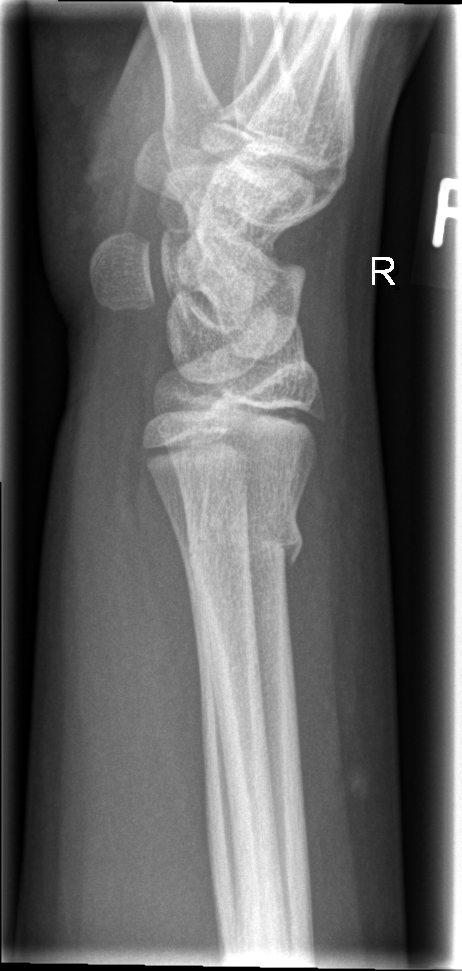 Right wrist pediatric wrist radiograph · lateral projection · age 12.2 y, female
Q: What is the AO/OTA classification?
A: AO code 23r-M/2.1
Q: Locate any fractures.
A: Bone fracture: [182, 501, 306, 573]